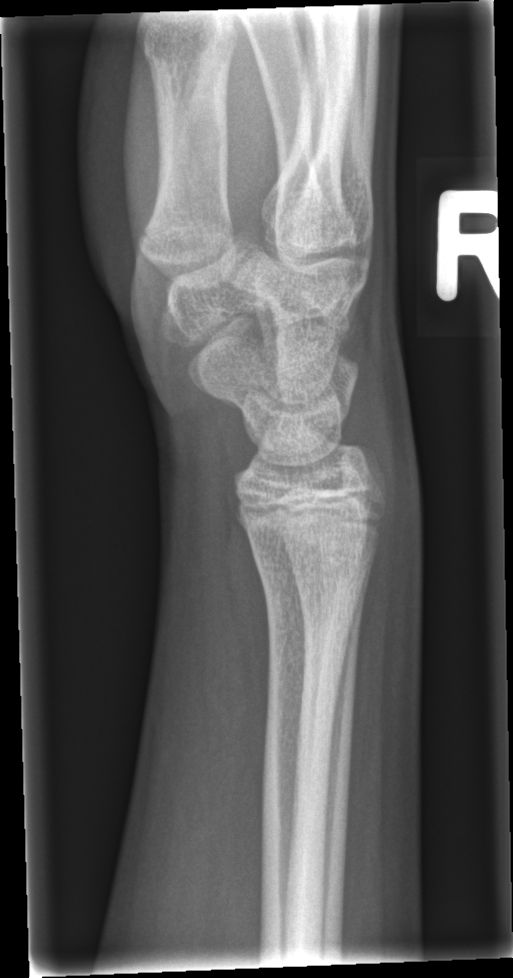 Lat projection, right wrist plain film, initial study, 73.9 mm image width
* Fx: (left=258, top=586, right=361, bottom=806).